Frontal · left wrist XR

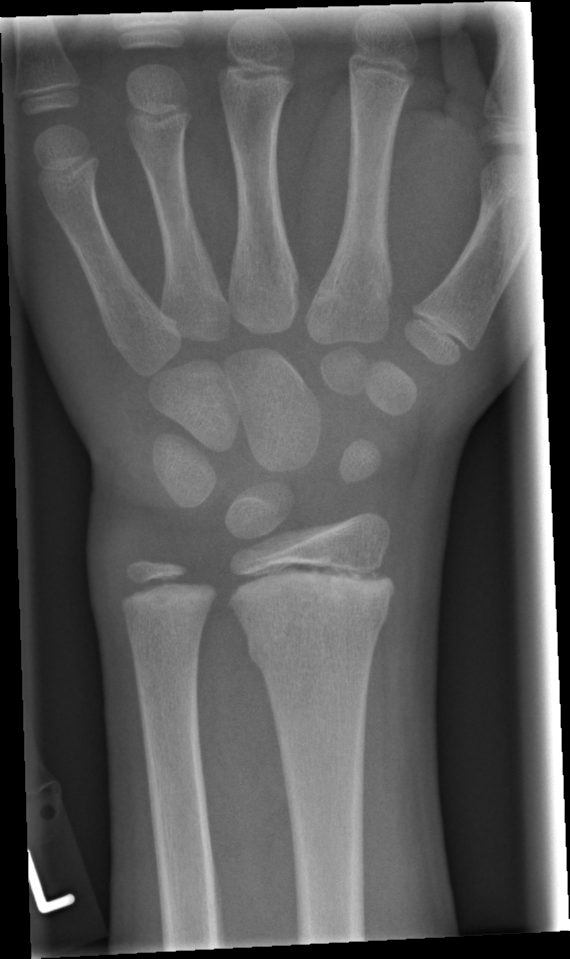

Fracture classified AO/OTA 23r-M/2.1. Fracture: (left=241, top=626, right=384, bottom=674).